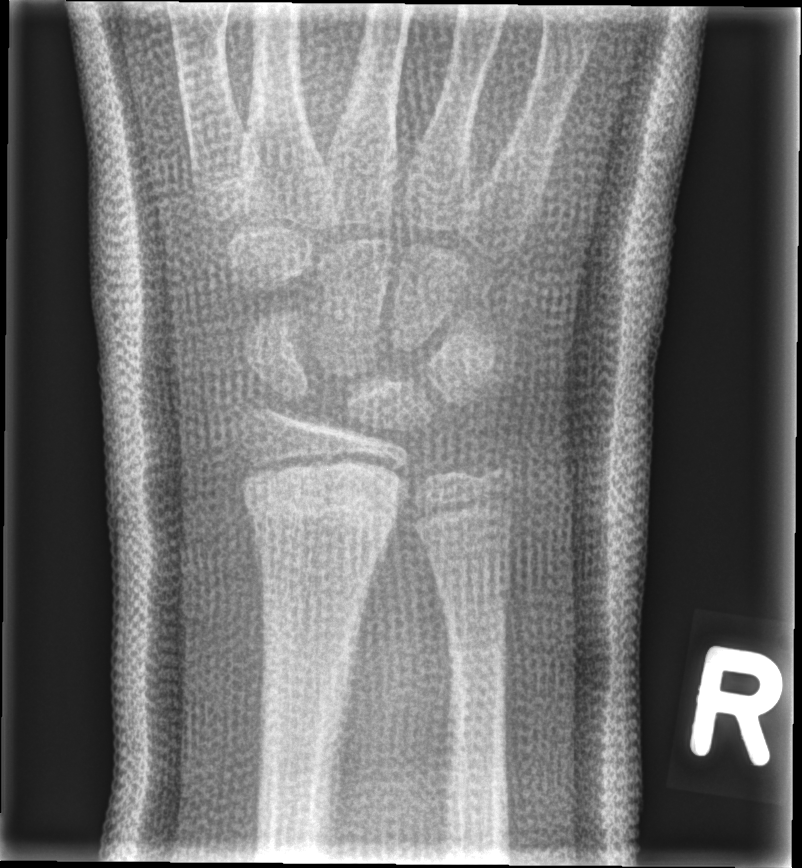 PA | right wrist radiograph | 12y M | in cast | image size 802x868:
{"_coords": "pixel coordinates, top-left origin, xyxy", "fracture": "1 @ (238, 465, 408, 560)", "ao": "23r-M/3.1"}